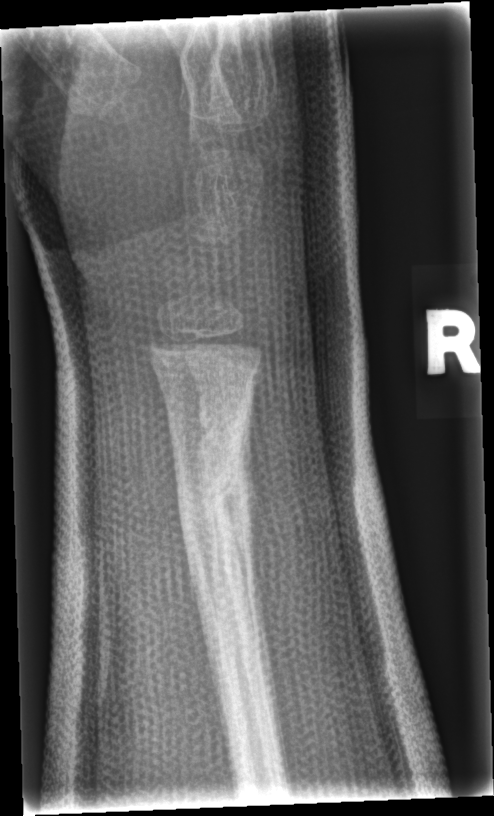

R pediatric wrist radiograph, lateral projection, boy, 5.8 yo, in cast, acquired on Siemens
FINDINGS — Bone fracture identified at 174 456 251 553.